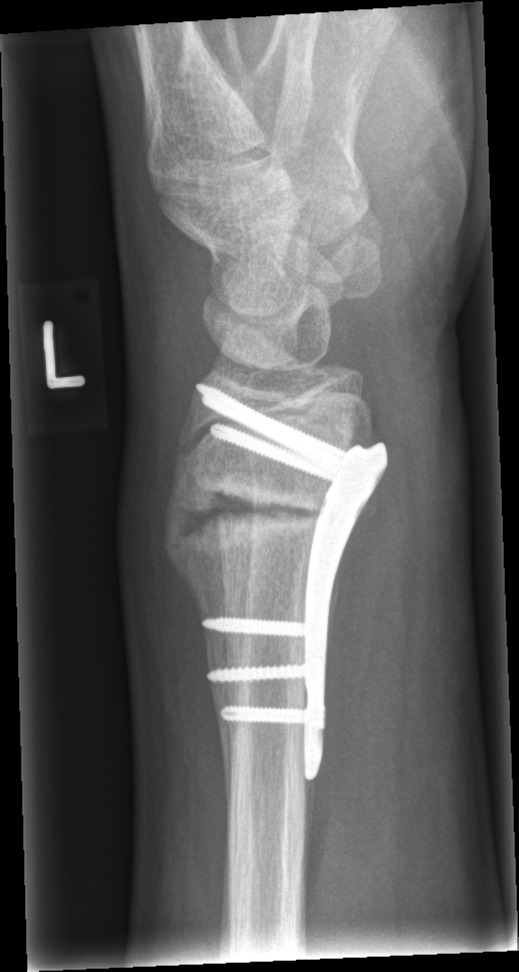

Lat projection; left plain radiograph of the wrist; boy, 16.8 yo —
FINDINGS: (boxes as x1,y1,x2,y2 (top-left / bottom-right, pixel units)) Fx: [157, 455, 320, 556]. One hardware at [199, 375, 388, 777].